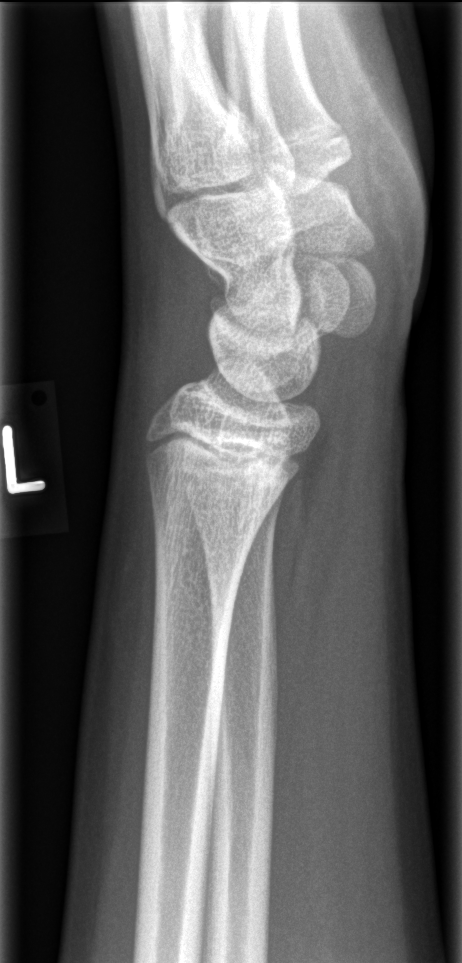 Lt plain radiograph of the wrist · lat projection · age 15.3 y, girl · image width 66.5 mm —
• No fracture labeled.